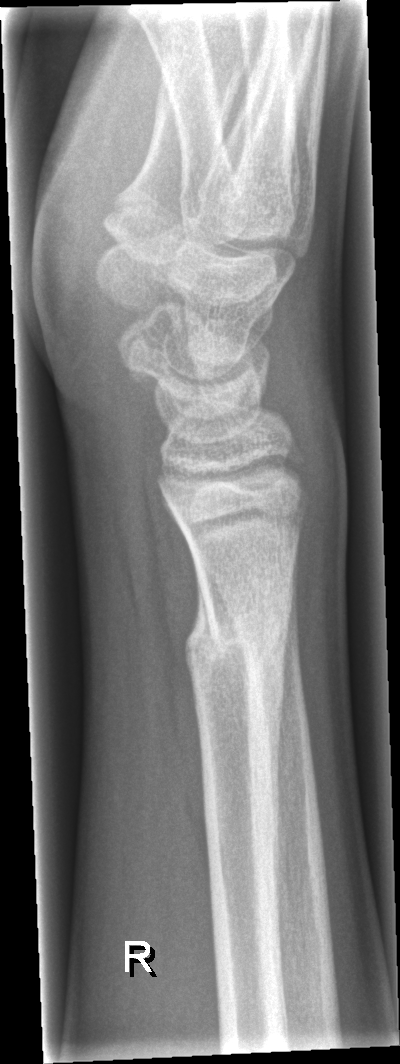
Rt wrist X-ray; lat projection —
FINDINGS — Fracture classified AO/OTA 23r-M/3.1; 23u-M/2.1. Fracture — 172,575,307,702.